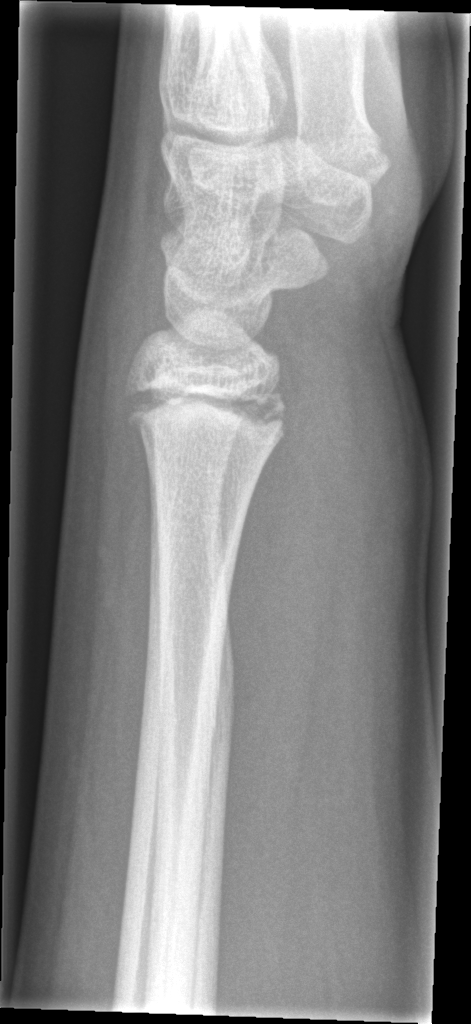 Lt wrist XR | lateral view | age 12.6 y, male.
{
  "softtissue": "1 @ <237,318>-<428,713>",
  "fracture": "1 @ <119,371>-<290,452>",
  "ao": "23r-E/2.1"
}